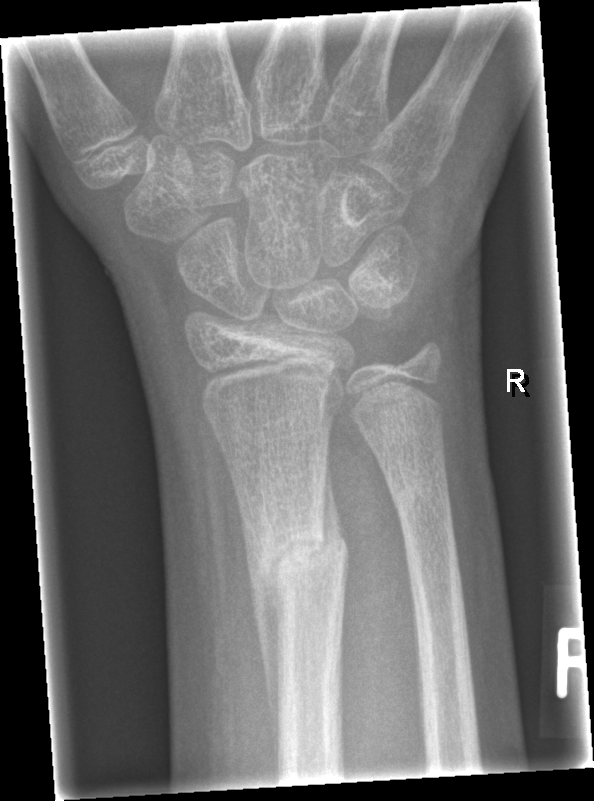 Right wrist plain film, posteroanterior projection, subsequent exam.
* Fracture: 246 519 353 621; 390 472 455 522.
* AO code 23r-M/3.1; 23u-M/2.1.
* Osteopenia.
* Periosteal thickening identified at 239 510 284 783
  321 447 345 553.